Right wrist plain film · lateral view · detector: Siemens.

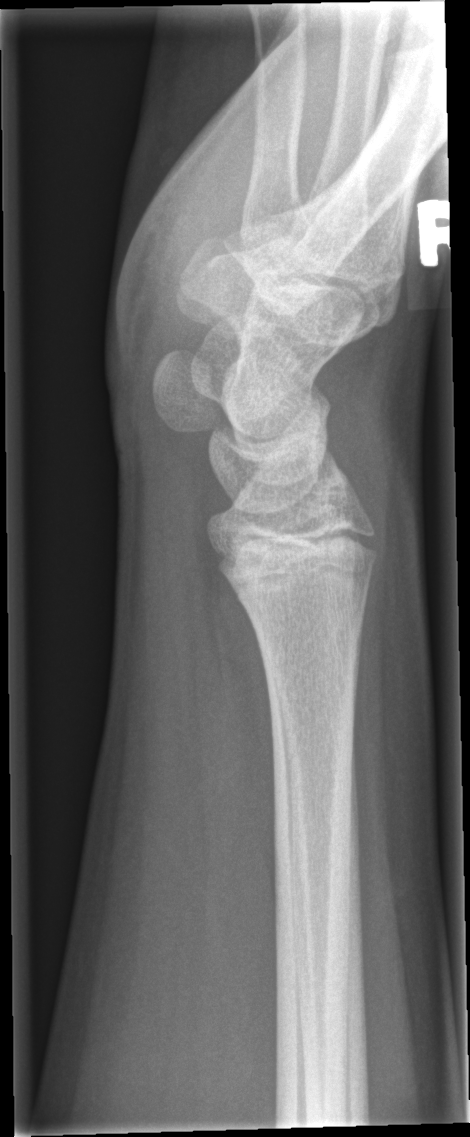

Q: Fracture present?
A: No fracture bounding box